Rt wrist radiograph, PA/AP view —

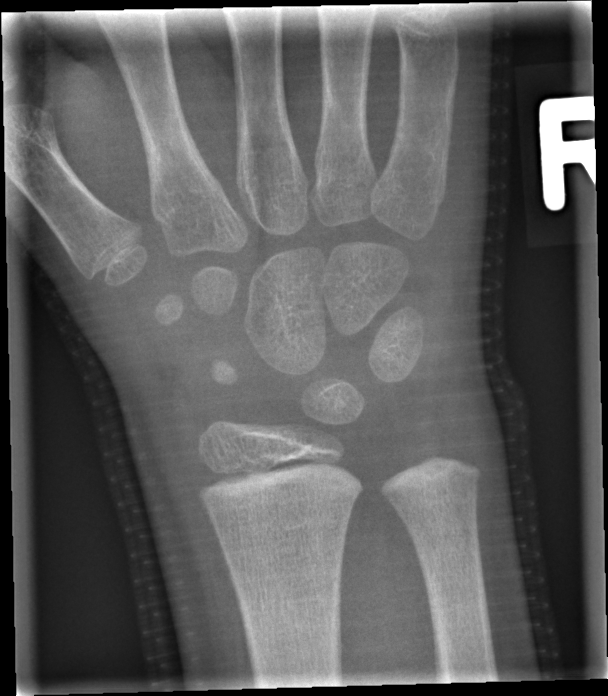

FINDINGS — No fracture bounding box.